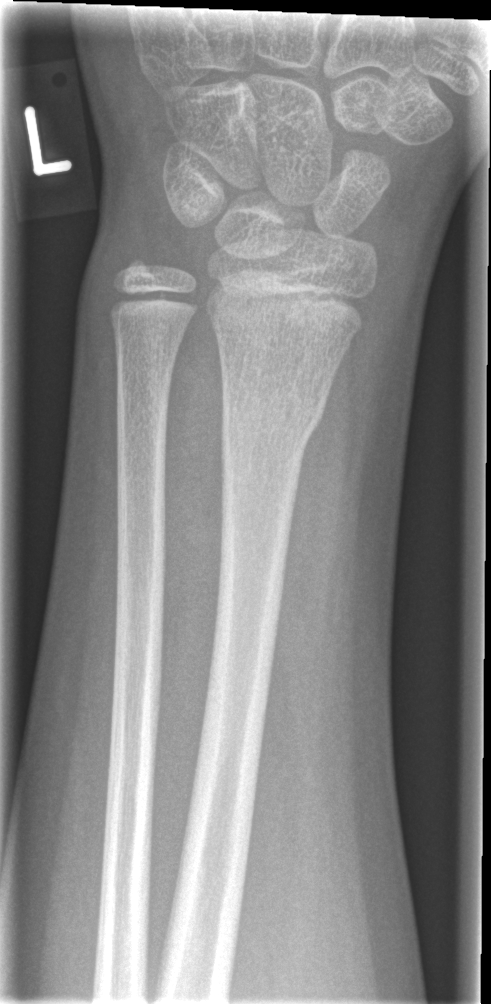 AP projection | Lt wrist X-ray.
Fx: (left=217, top=367, right=333, bottom=451)